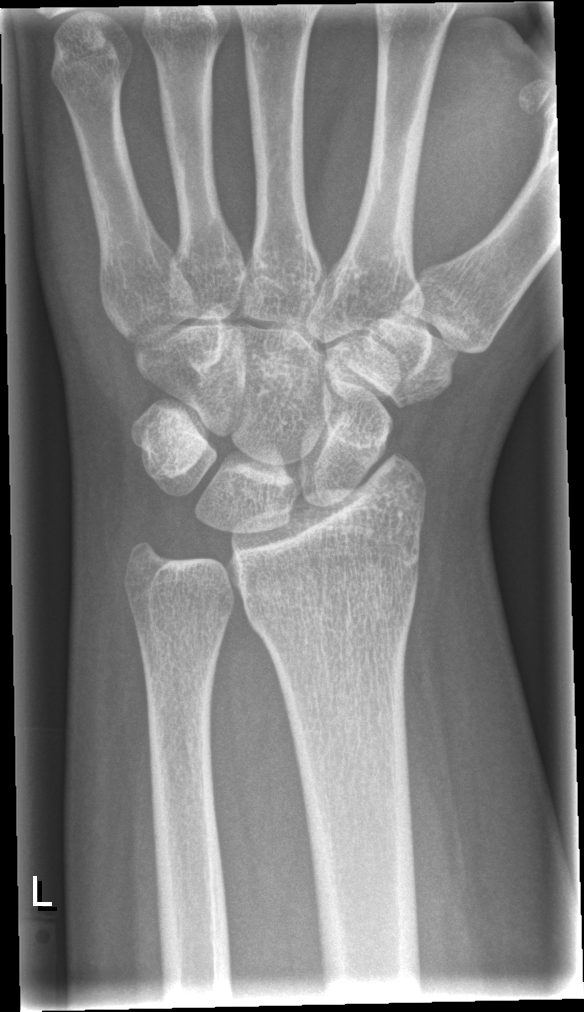
L wrist XR · frontal view · age 16.5 y, female:
FINDINGS — No fracture labeled.